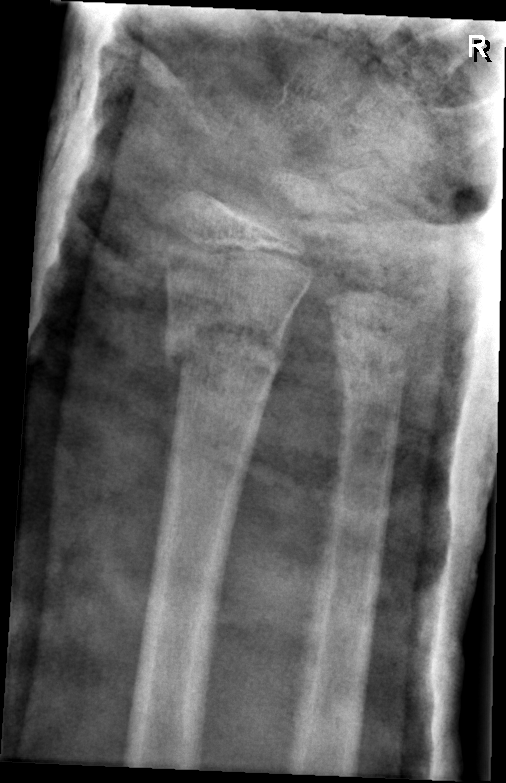
Right wrist plain radiograph of the wrist, PA projection, pediatric patient (male, age 7.6):
Q: Is there a fracture?
A: Fracture: (left=158, top=308, right=290, bottom=381), (left=328, top=315, right=421, bottom=386)